PA/AP view, left wrist radiograph —
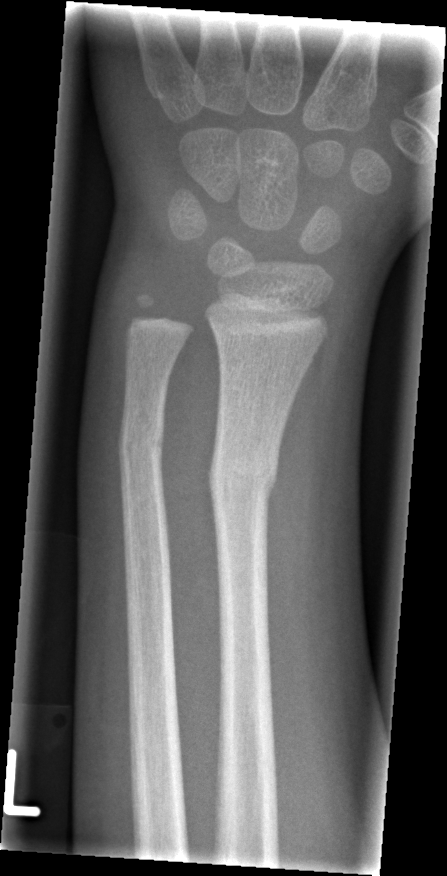 FINDINGS — (coordinates are [x1, y1, x2, y2] in image pixels) Fracture classified AO/OTA 22-D/1.1. Fracture identified at (203, 449, 281, 510) (116, 422, 166, 477).